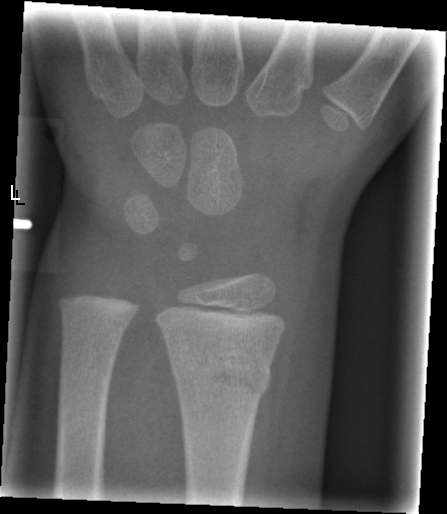

Left wrist radiograph; AP —
Fx = 1 @ 168 346 274 403